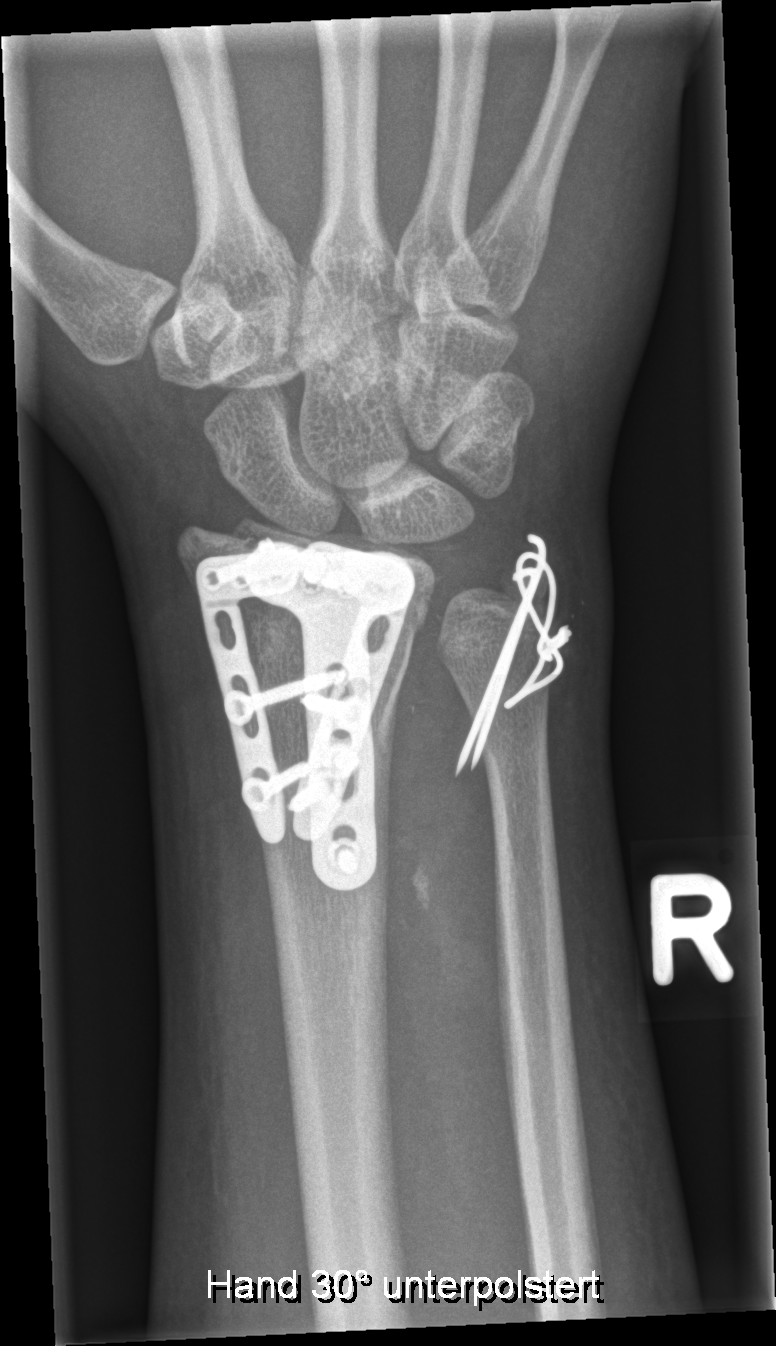
R wrist X-ray, PA/AP view, age 15.6 y, male
  metal: 2 @ 193,535,417,893
  454,532,573,779
  fracture: none labeled